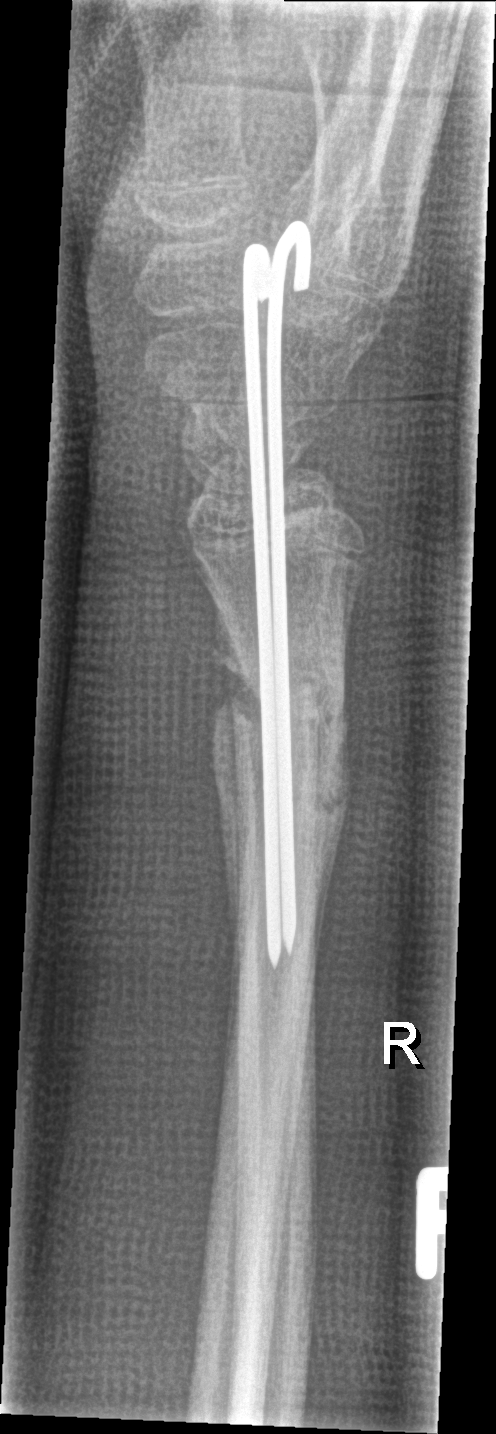
Lat projection · Rt wrist X-ray · subsequent exam
* Metal identified at [x1=240, y1=214, x2=320, y2=972].
* Fx — [x1=212, y1=613, x2=355, y2=828].
* Fracture classified AO/OTA 23r-M/3.1; 22u-D/4.1; 23u-E/7.